AP; Lt wrist plain film; boy, 8.2 yo; follow-up study —

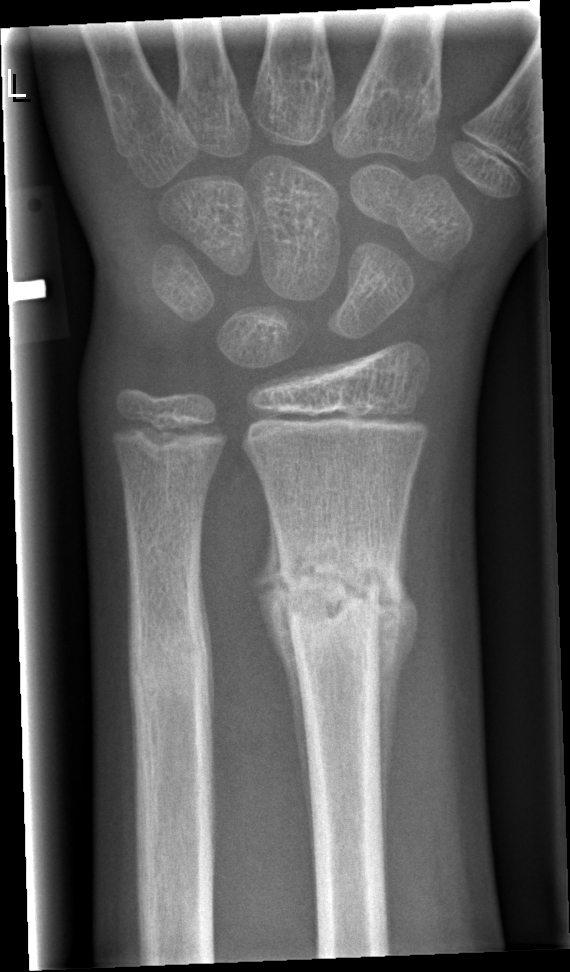 (boxes as x1,y1,x2,y2 (top-left / bottom-right, pixel units))
AO classification: 23r-M/3.1; 23u-M/2.1
Fracture: 2 @ 274,544,415,662; 126,616,217,705
Periosteal reaction: 248,500,316,898; 378,497,423,892; 198,554,216,743
Osteopenia: present